Lat view, left wrist plain film, 6.3y F, 69.6 mm image width — 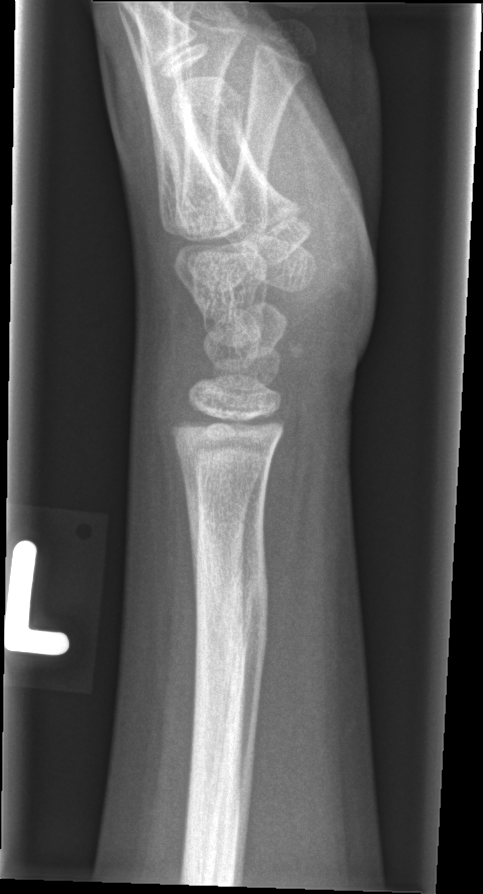
(coordinates are [x1, y1, x2, y2] in image pixels)
fracture: 1 @ 187,534,273,683